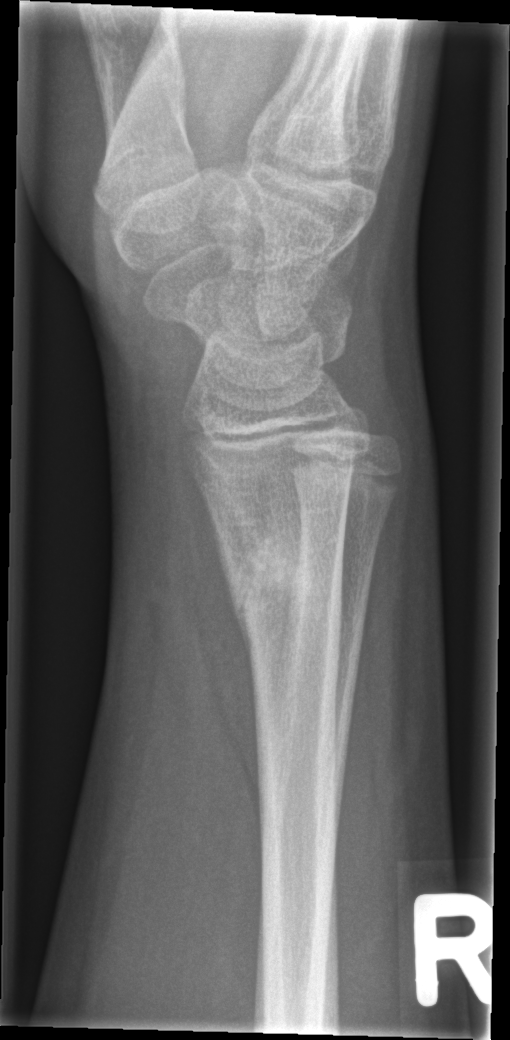 Lat projection | Rt wrist X-ray:
bone fracture: 1 @ (219, 531, 349, 635)
osteopenia: present
AO/OTA: 23r-M/2.1